Lateral view | right wrist plain radiograph of the wrist | in cast | 66.1 mm image width. 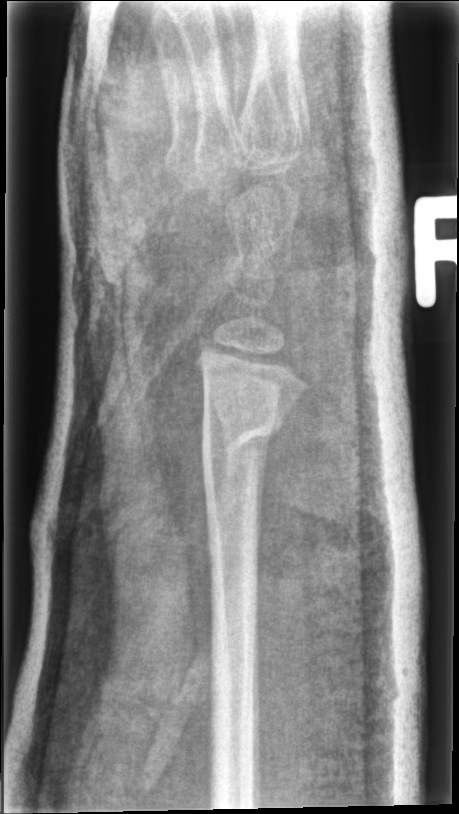
Pixel coordinates, top-left origin, xyxy. Fracture identified at [197, 393, 293, 482].